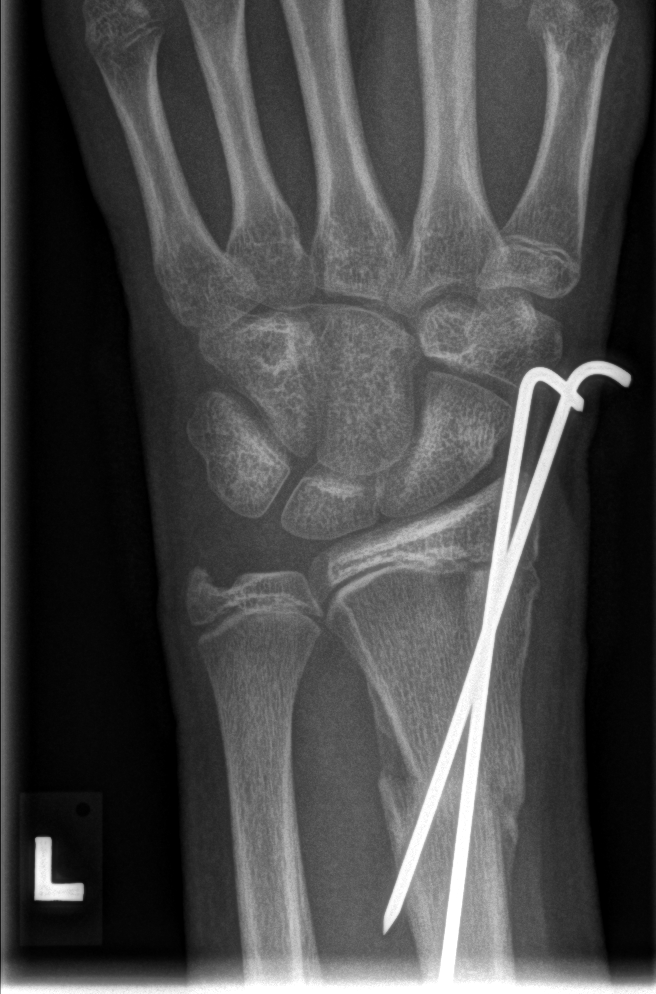 PA, Lt wrist X-ray, 12.8-year-old boy
Findings: Fx identified at (left=372, top=754, right=532, bottom=830); (left=177, top=549, right=237, bottom=607). Metal: (left=381, top=358, right=634, bottom=985). Two periosteal new bone at (left=362, top=663, right=420, bottom=818) (left=483, top=788, right=525, bottom=931). AO code 23r-M/3.1; 23u-E/7.